L wrist XR · lateral.
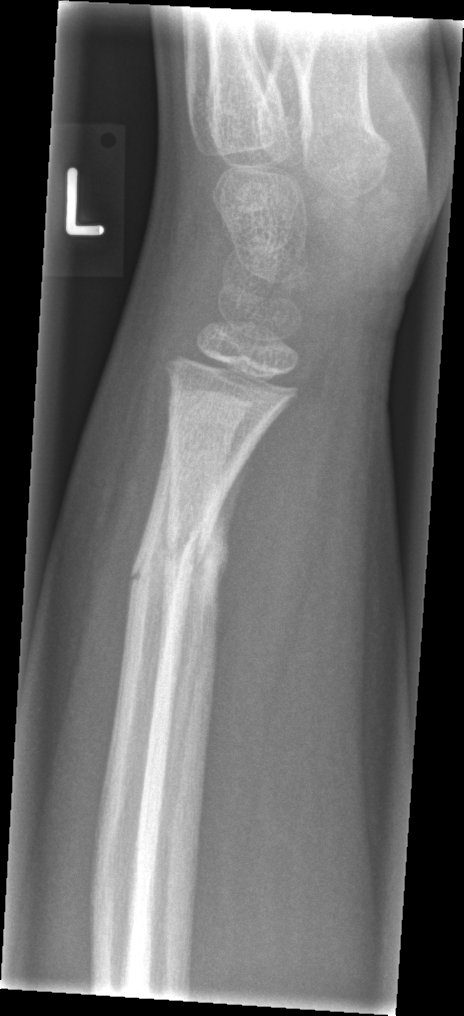

(pixel coordinates, top-left origin, xyxy)
AO classification = 23r-M/3.1; 23u-M/2.1
osteopenia = present
Fx = 173 512 243 606; 127 524 200 603